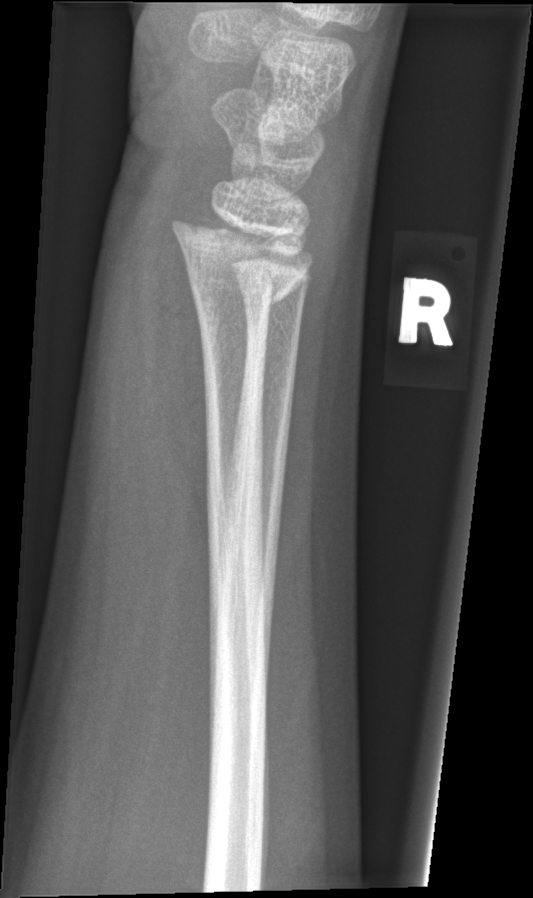

Lateral view; right pediatric wrist radiograph; age 9 y, girl; index exam; Siemens
pronator quadratus fat-pad sign = [158, 247, 221, 541]
AO code = 23r-E/2.1
bone fracture = [164, 209, 319, 325]